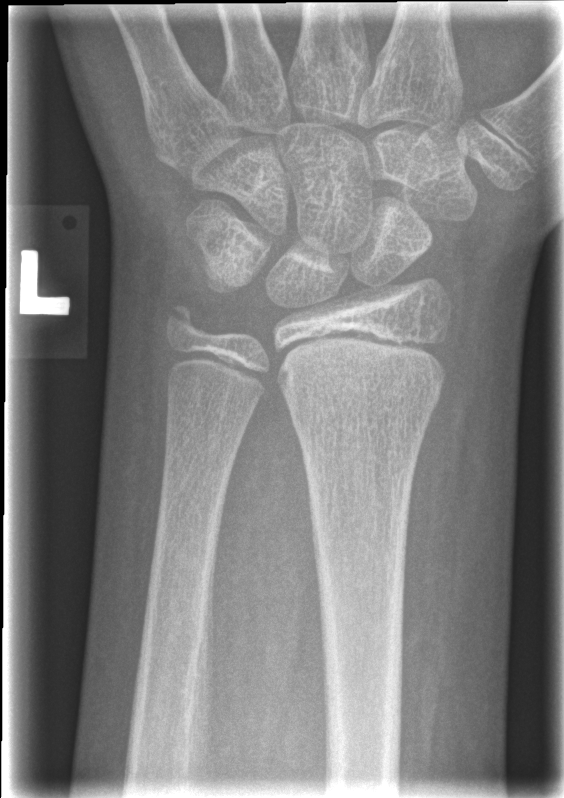

Left wrist radiograph | PA | age 10.9 y, male
fracture: (left=288, top=404, right=432, bottom=451), (left=156, top=293, right=209, bottom=351)